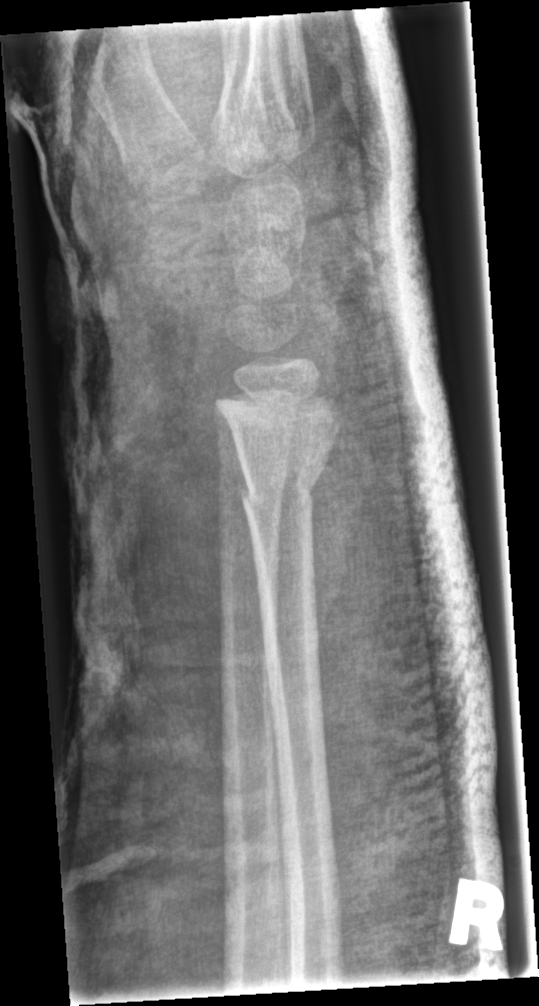
Right wrist X-ray, lateral view, follow-up study, cast in situ
FINDINGS — Bone fracture — (235, 444, 334, 516). AO/OTA classification: 23r-M/3.1; 23u-M/2.1.